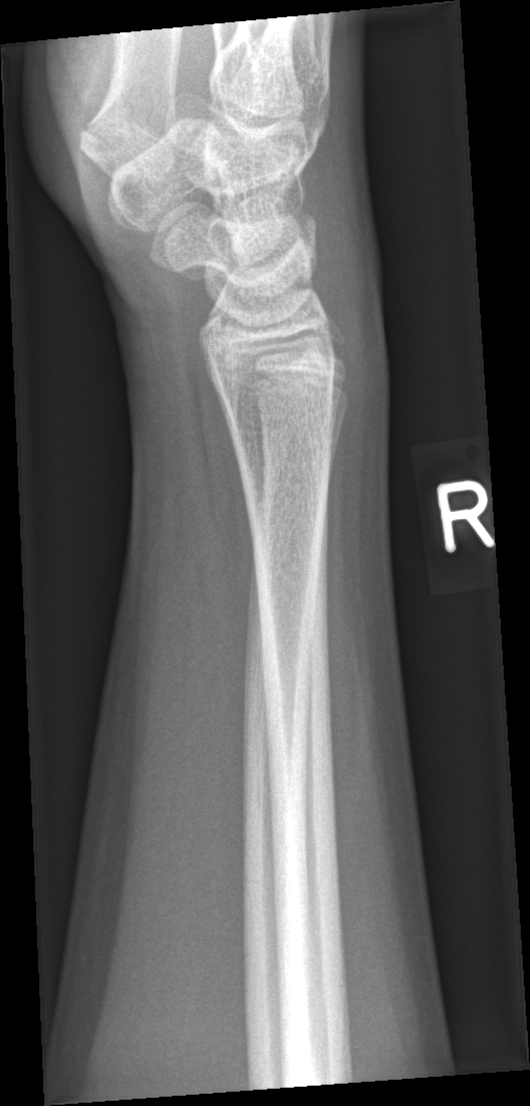 Right wrist XR | lateral | 530 by 1106 pixels
Q: Locate any fractures.
A: No fracture annotation